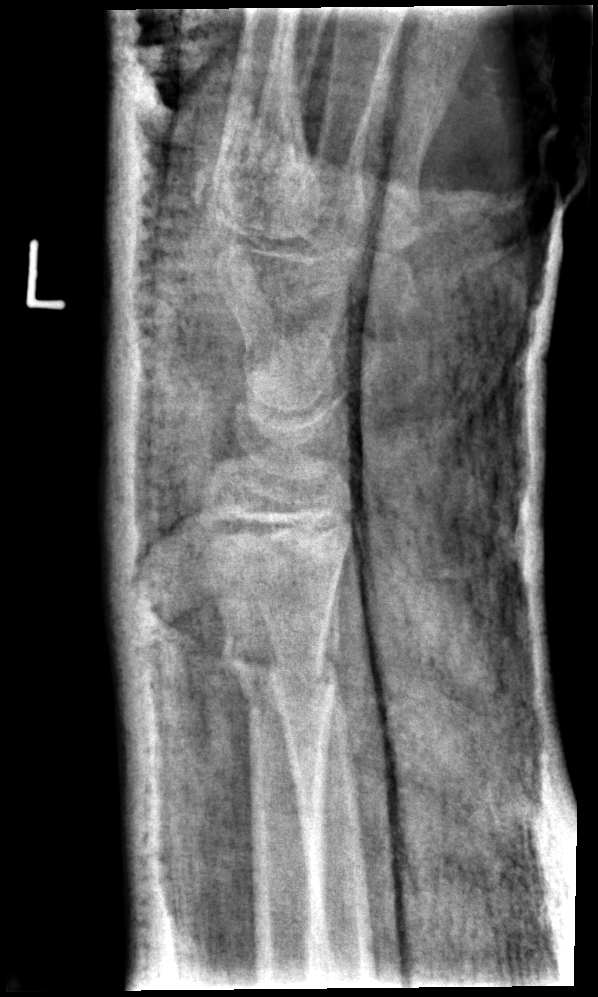

Left wrist plain radiograph of the wrist · lat projection · follow-up study.
Fx = 1 @ [219, 629, 346, 710]
AO classification = 23-M/3.1